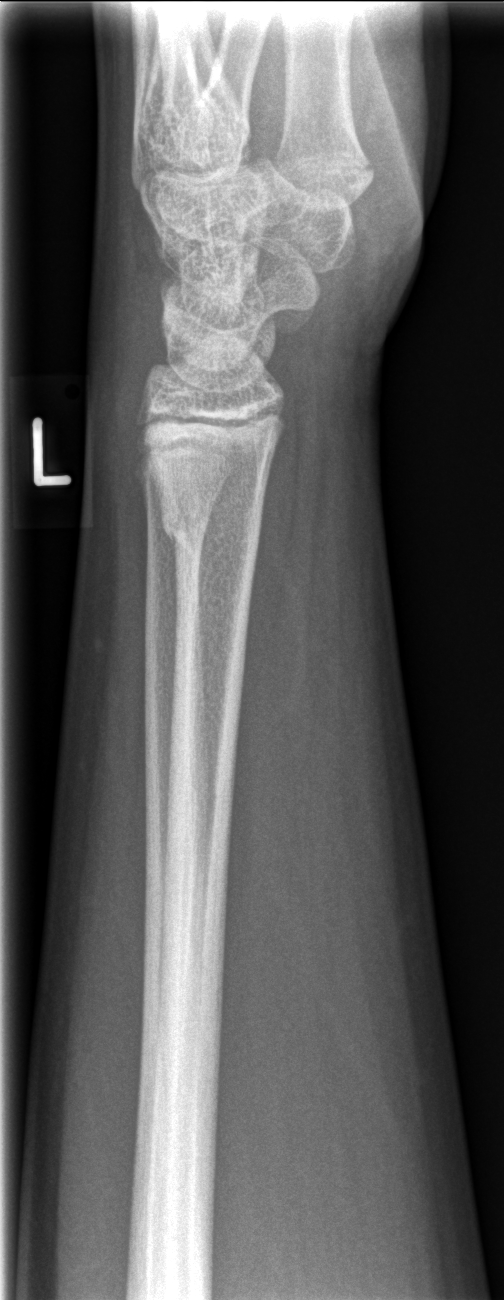

Lateral view · left wrist plain film · boy, 13 yo · index exam · 504 by 1300 pixels:
Fx — bbox(157, 493, 265, 572).